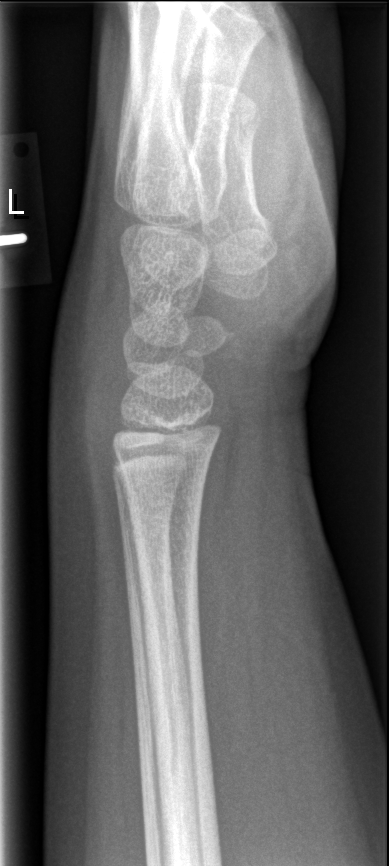 Lat projection · L wrist radiograph · age 7.4 y, girl
Q: Any fracture seen?
A: No Fx annotated
Q: Any soft-tissue swelling?
A: Soft-tissue swelling: [x1=43, y1=234, x2=127, y2=493]